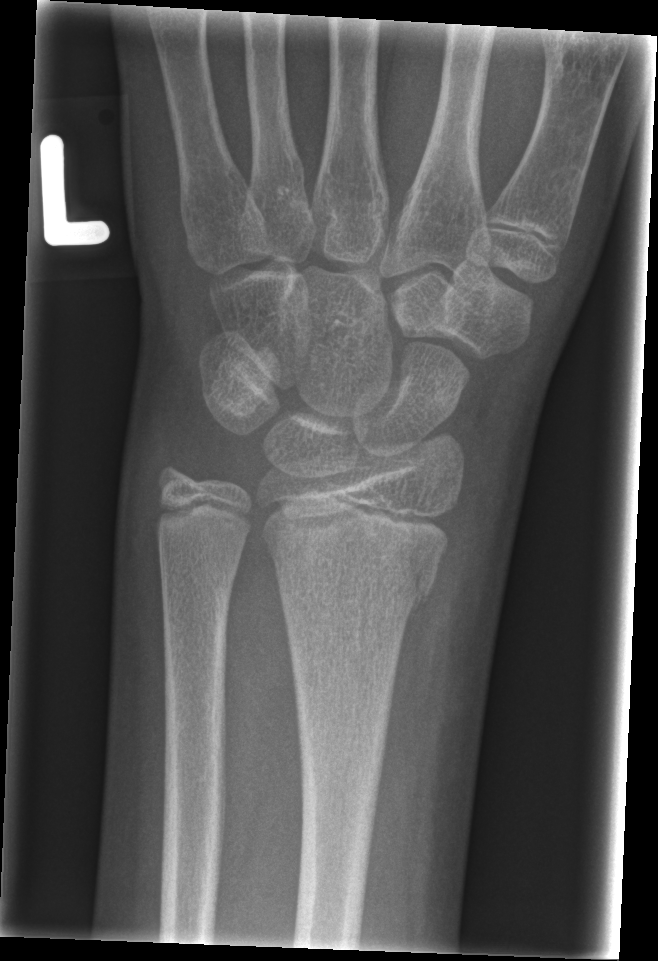
PA/AP, Lt plain radiograph of the wrist, image width 94.8 mm —
Boxes as x1,y1,x2,y2 (top-left / bottom-right, pixel units). Fracture classified AO/OTA 23r-E/2.1. Fx identified at (left=366, top=502, right=451, bottom=621).